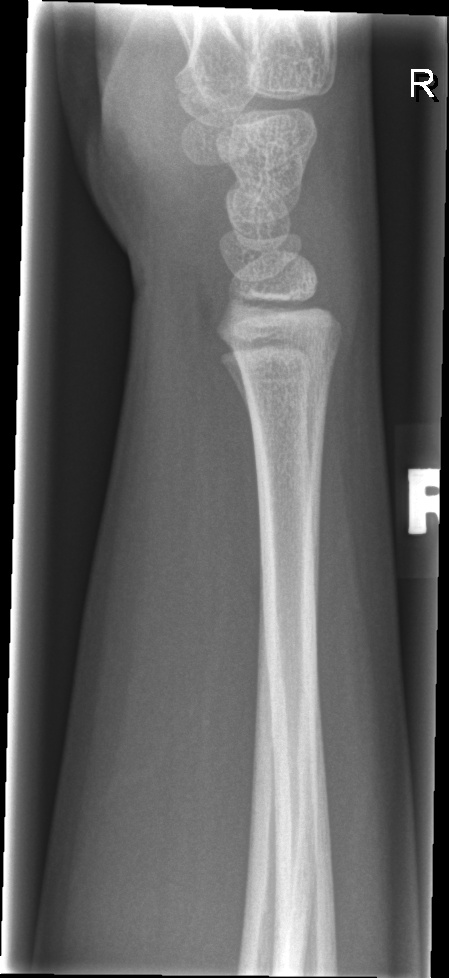 Lateral projection · R pediatric wrist radiograph · acquired on Siemens:
fracture = none labeled